Frontal view | left wrist XR | 12.2-year-old girl | in cast: 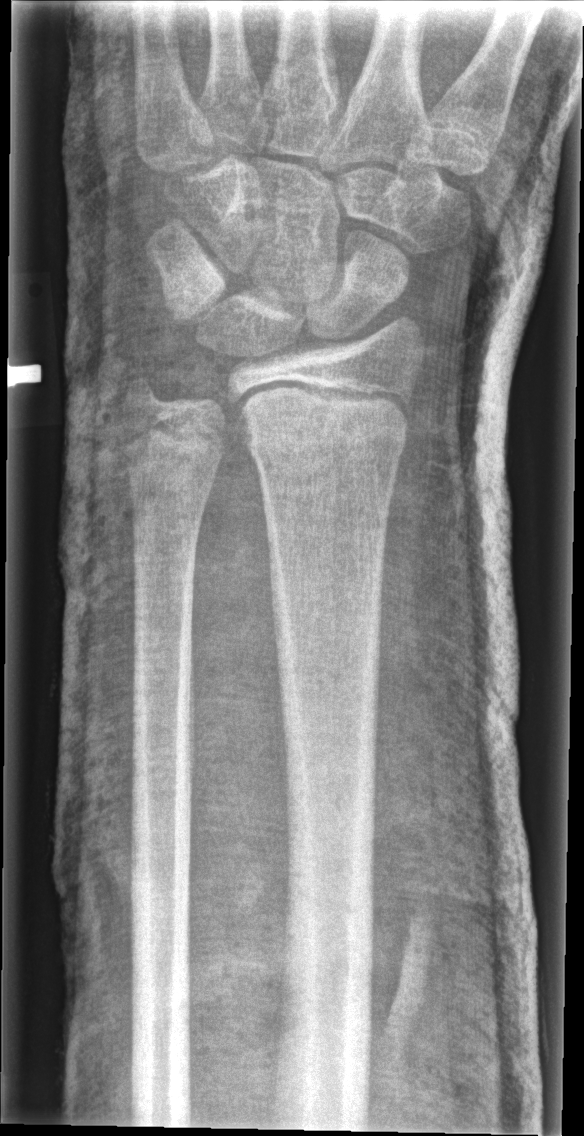

Coordinates are [x1, y1, x2, y2] in image pixels.
Fracture classified AO/OTA 23r-M/3.1.
Fracture — [x1=241, y1=388, x2=412, y2=463].